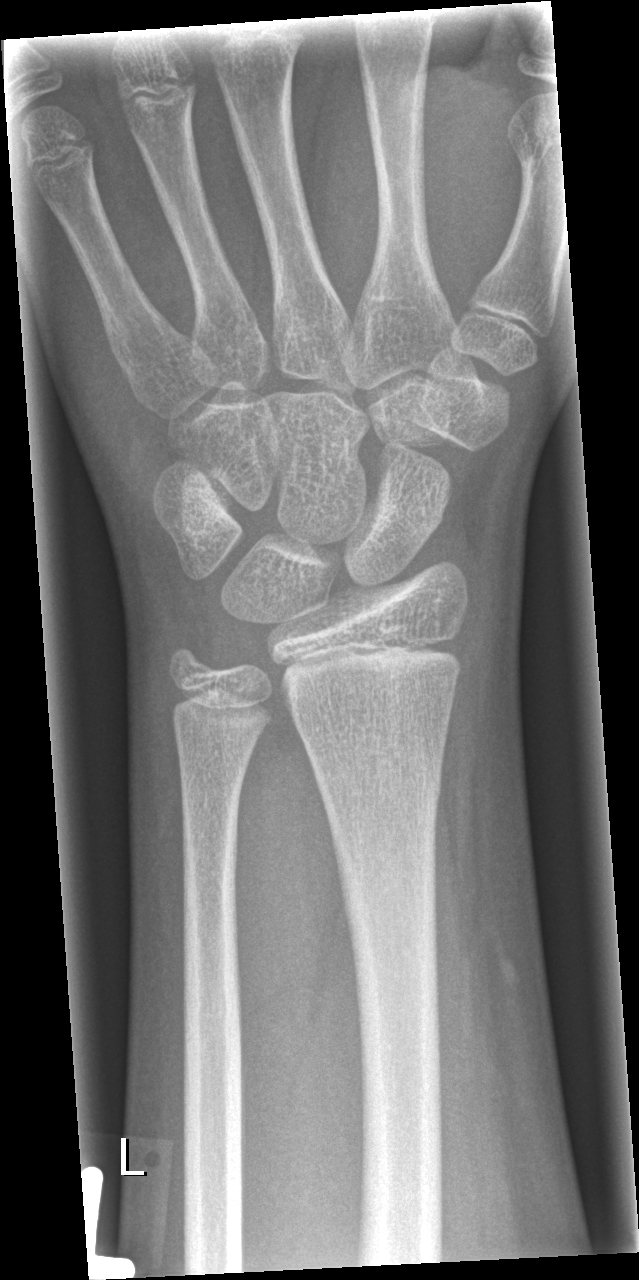 Left wrist plain film · PA/AP projection · age 11 y, male · presentation radiograph:
Fracture = none labeled